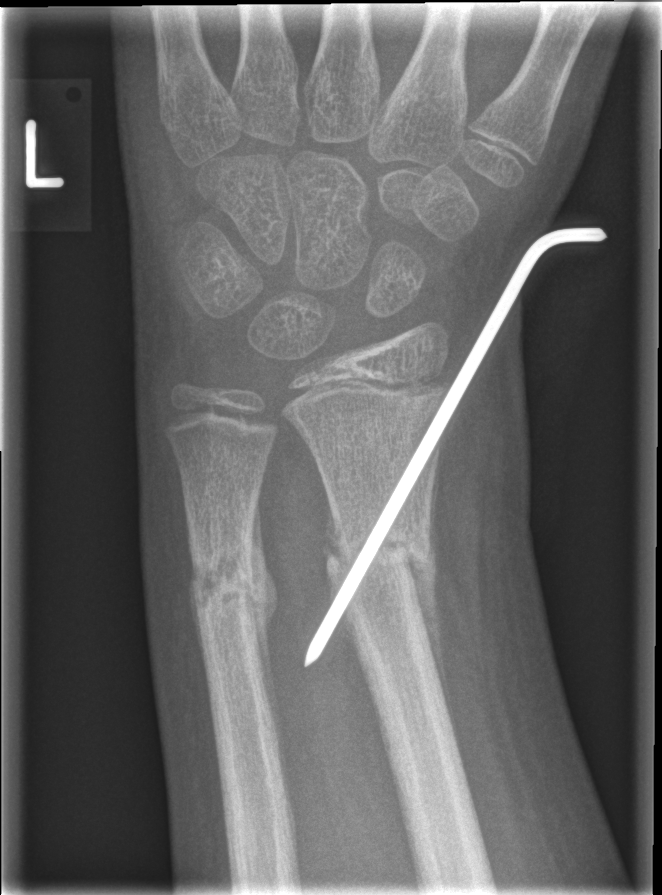 PA projection | left wrist pediatric wrist radiograph.
  ao: 23-M/3.1
  periostealreaction: <404,450>-<463,769>, <250,491>-<283,766>, <319,488>-<349,572>
  osteopenia: present
  fracture: 2 @ <181,524>-<281,648>, <320,510>-<438,612>
  metal: <304,228>-<608,667>